Right wrist plain radiograph of the wrist, lat, girl, 12.3 yo:

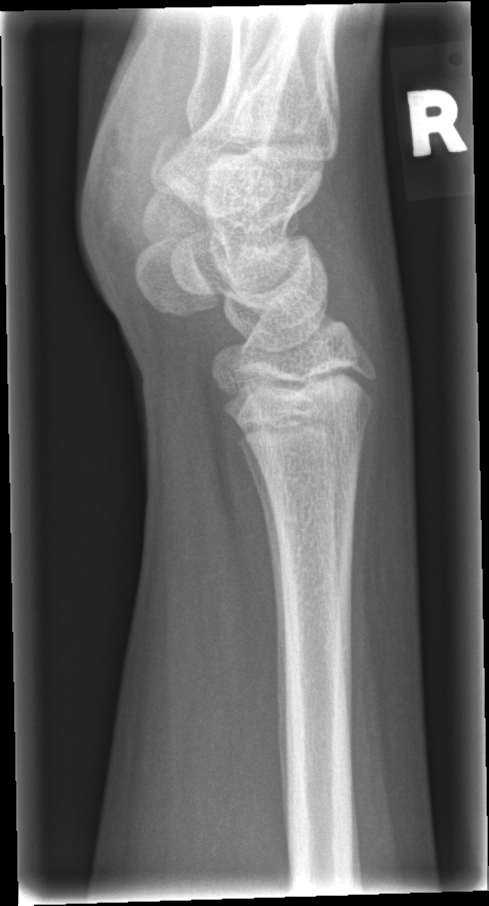 Fracture = none labeled